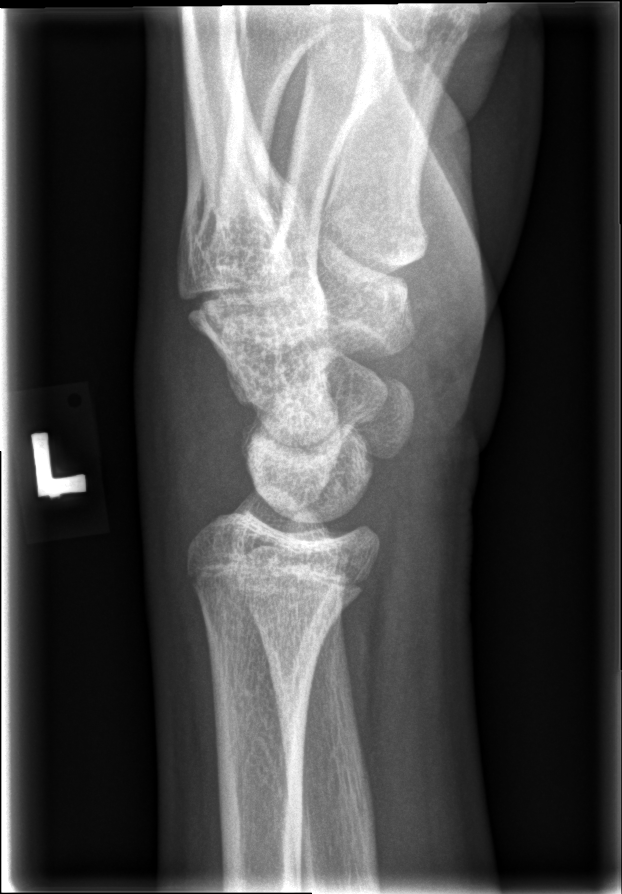

L wrist radiograph; lateral projection:
Bone fracture = none labeled
Soft-tissue finding = 1 @ [x1=140, y1=292, x2=257, y2=544]